Lat projection | left wrist plain film | boy, 13.2 yo
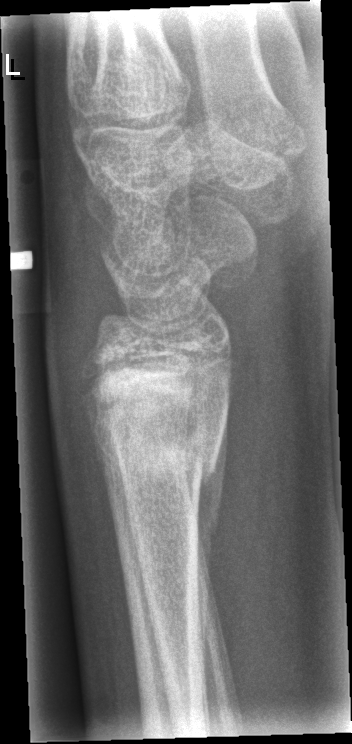
FINDINGS — (boxes as x1,y1,x2,y2 (top-left / bottom-right, pixel units)) Osteopenia. Bone fracture: [x1=87, y1=402, x2=227, y2=528]. Periosteal new bone — [x1=191, y1=410, x2=228, y2=667].